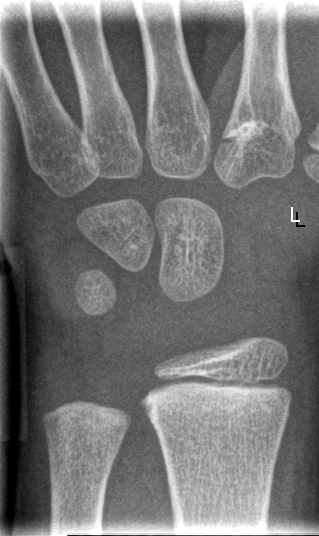 Left wrist radiograph · posteroanterior projection · image 45.9 mm wide
Findings: AO code 23r-M/2.1. Fracture present but not clearly seen in this view.